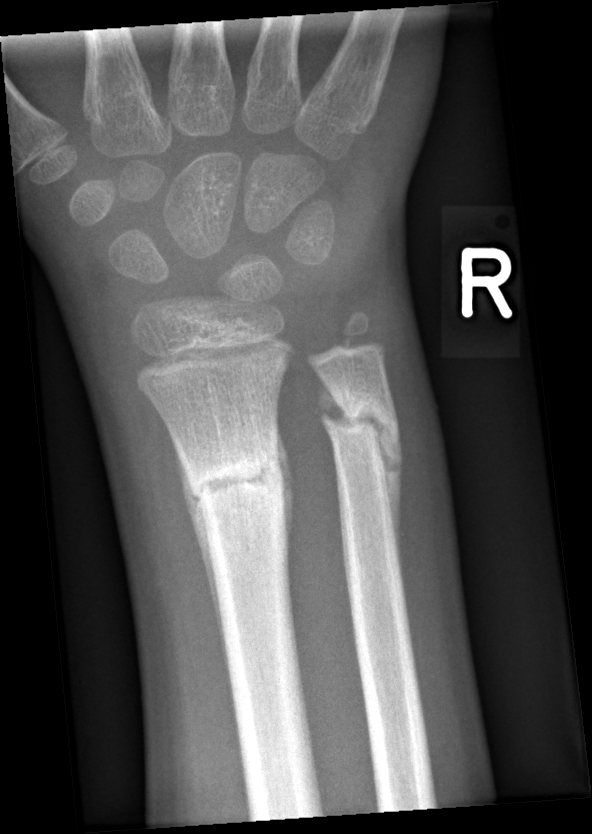

Frontal view | right wrist radiograph | subsequent exam | image size 592x834
Periosteal thickening — (167, 431, 231, 680), (376, 420, 403, 570), (276, 422, 294, 548), (318, 374, 355, 429). Fractures — (180, 448, 293, 513) (318, 389, 399, 449).